R wrist XR | AP | girl, 9.7 yo | detector: Siemens

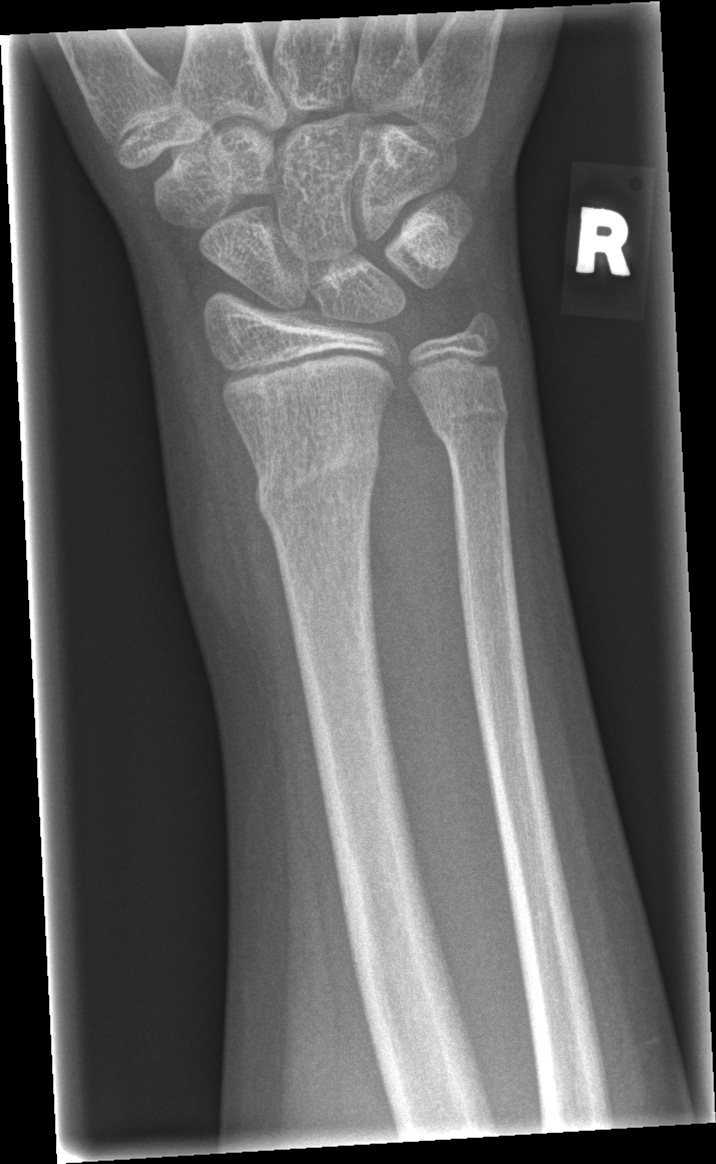

  # pixel coordinates, top-left origin, xyxy
  fracture: 252 426 384 533; 426 391 512 452
  softtissue: 1 @ 166 349 307 730
  ao: 23-M/2.1